PA projection; left plain radiograph of the wrist
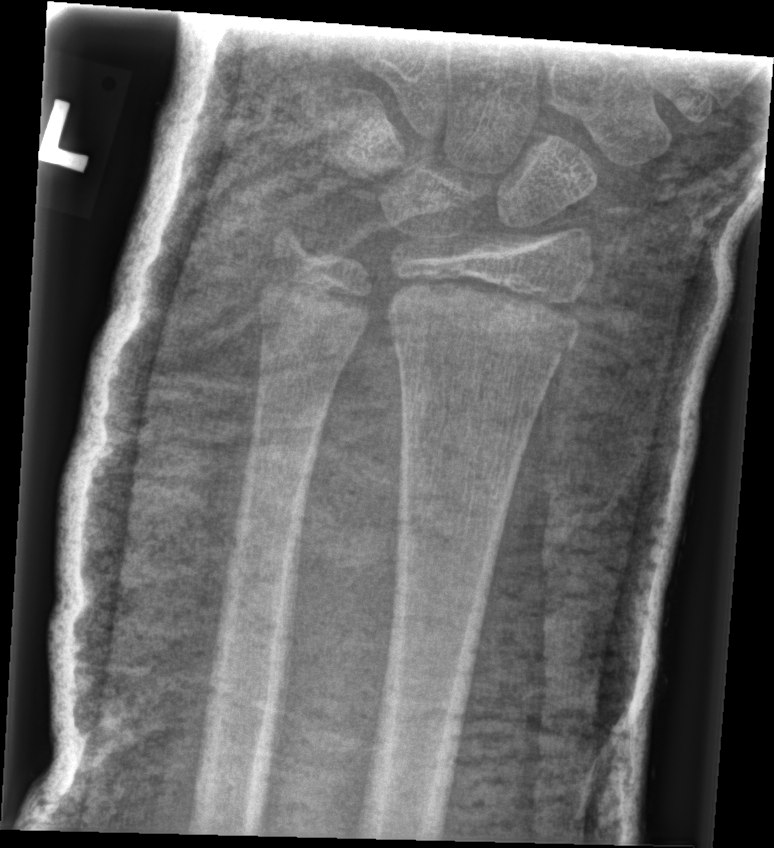 * Fracture identified at 384 272 587 373 | 248 292 364 377.